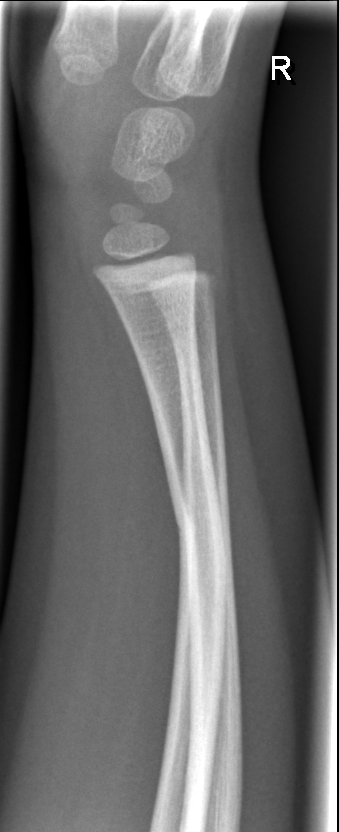 Right wrist X-ray | lat | presentation radiograph:
(coordinates are [x1, y1, x2, y2] in image pixels)
Q: Any fracture seen?
A: One fracture at bbox(162, 479, 241, 615)